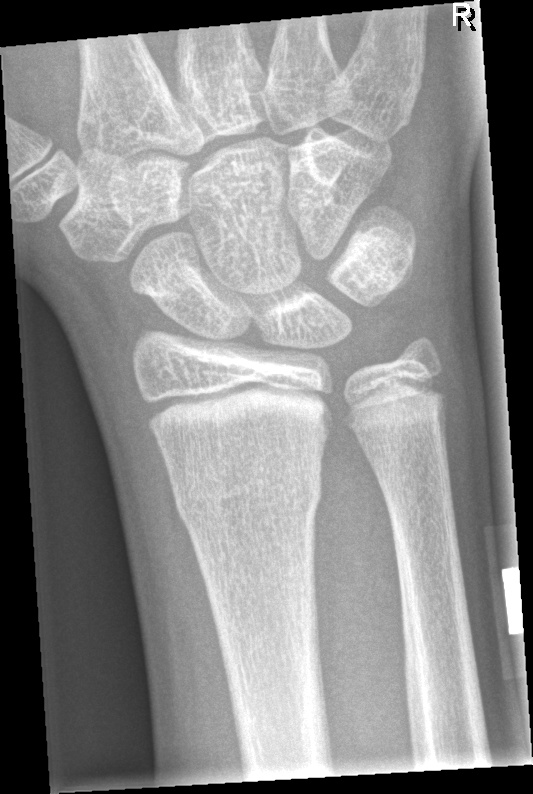 Rt wrist X-ray, frontal
AO/OTA classification: 23r-M/2.1. Fracture identified at 173,457,325,530.